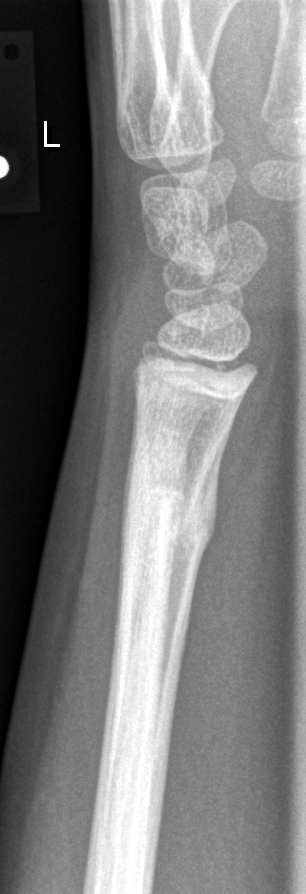
Lt wrist plain film, lat view —
  fracture: 1 @ (119, 456, 222, 552)